R plain radiograph of the wrist, AP, index exam, 506 by 639 pixels:

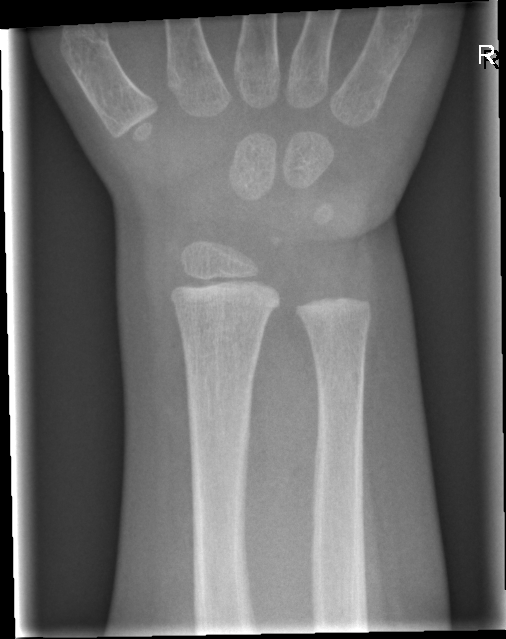

No fracture labeled.